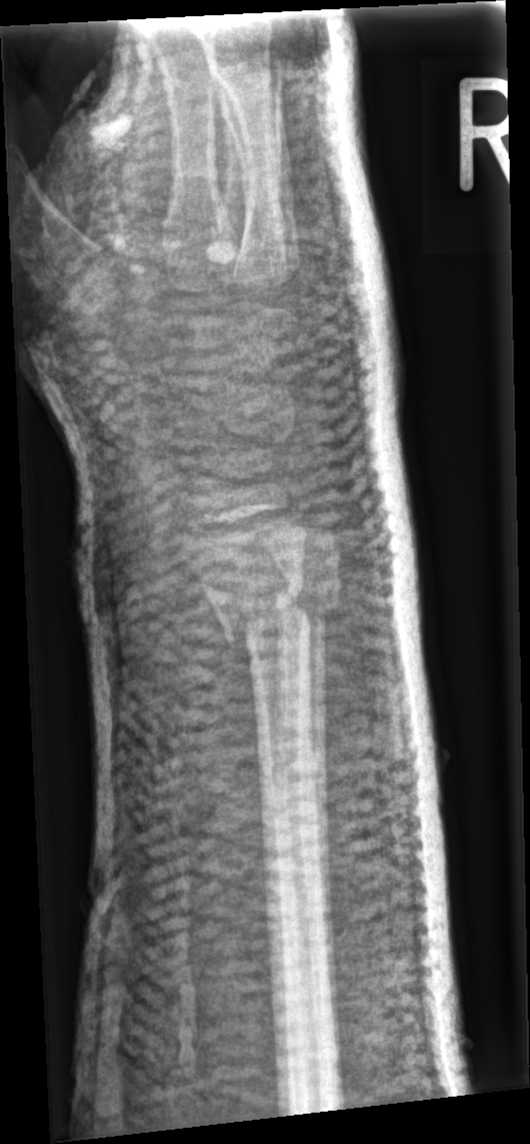 Right plain radiograph of the wrist | lat
bone fracture = [221, 579, 311, 649] [274, 586, 344, 634]
AO classification = 23-M/3.1